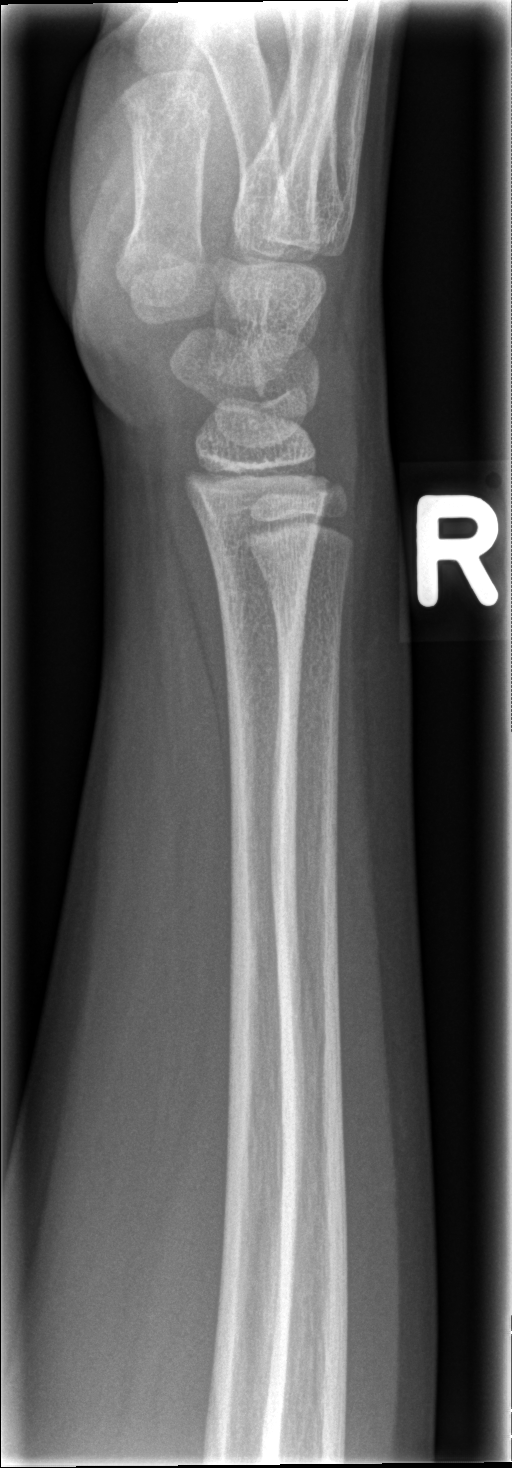 Lateral projection | Rt wrist plain film.
fracture: none labeled